AP view | right wrist XR | diagnosis uncertain | detector: Siemens | 751 by 1254 pixels: 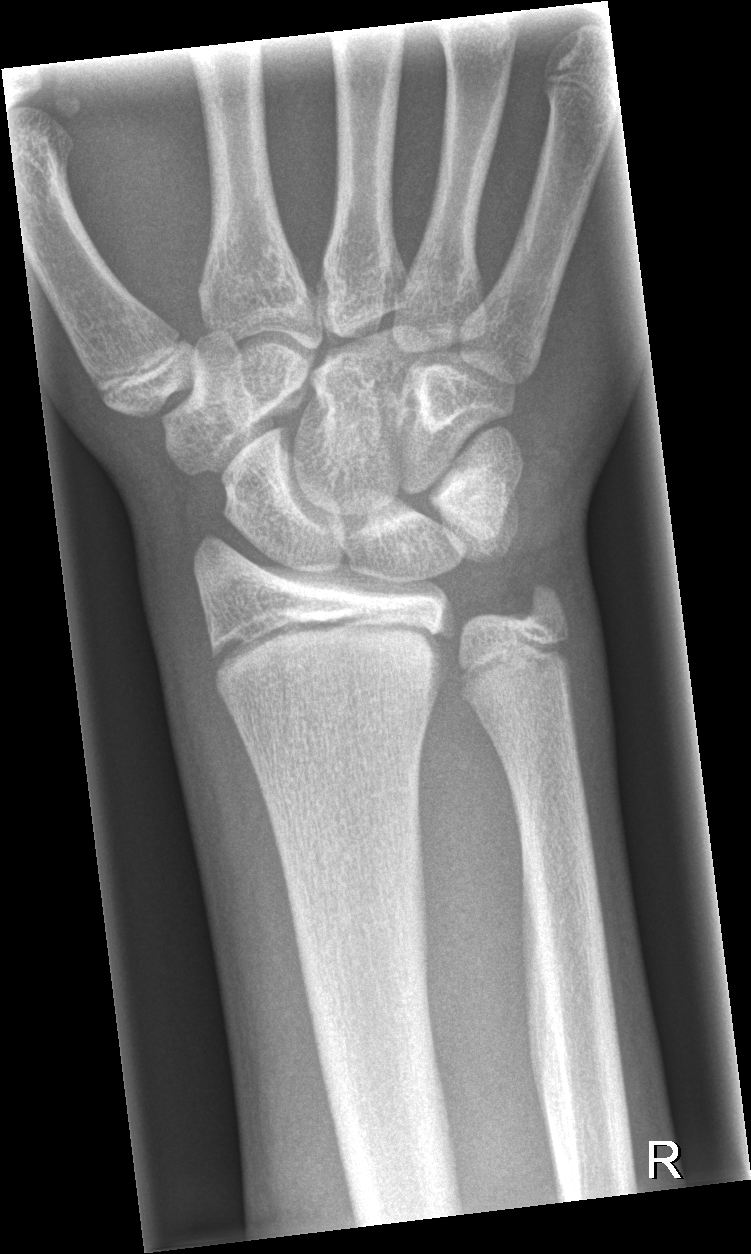 Fx: none.